Lateral; left wrist X-ray; age 11.4 y, girl.

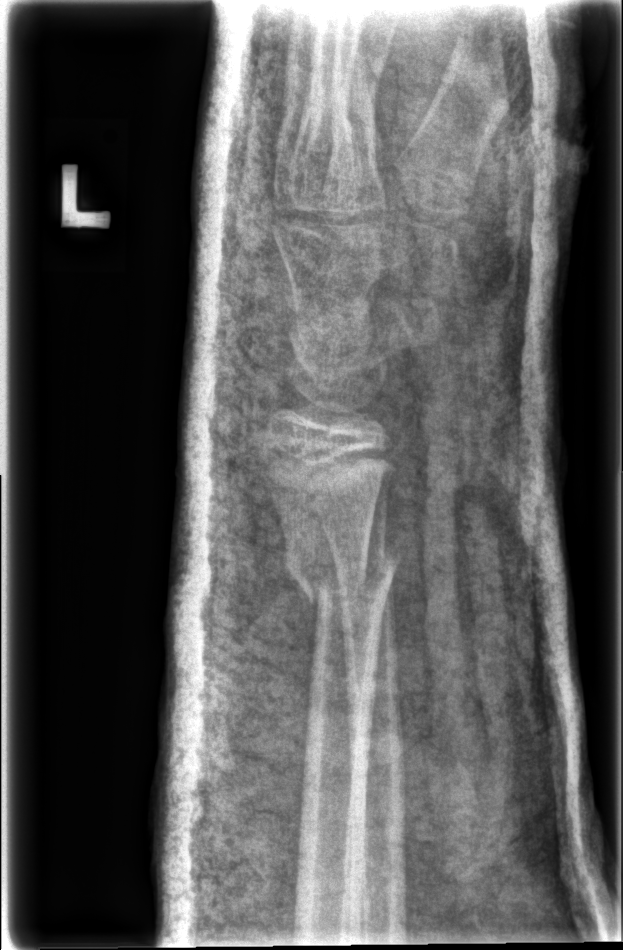 One Fx at [x1=281, y1=534, x2=399, y2=616].
Fracture classified AO/OTA 23r-M/3.1; 23u-M/2.1.